PA/AP projection · Lt wrist XR · female, 8.2 yo · image width 101.2 mm:
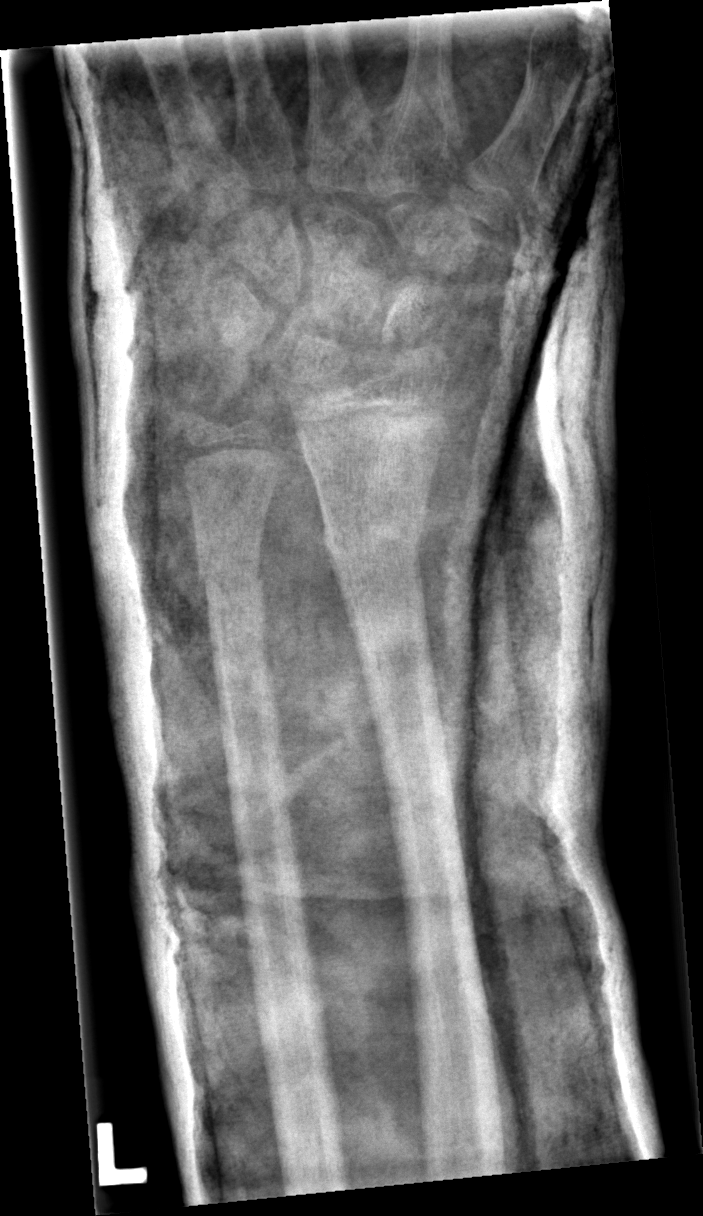
Fracture identified at [320, 507, 433, 565]; [194, 549, 271, 606].
AO/OTA classification: 23-M/3.1.